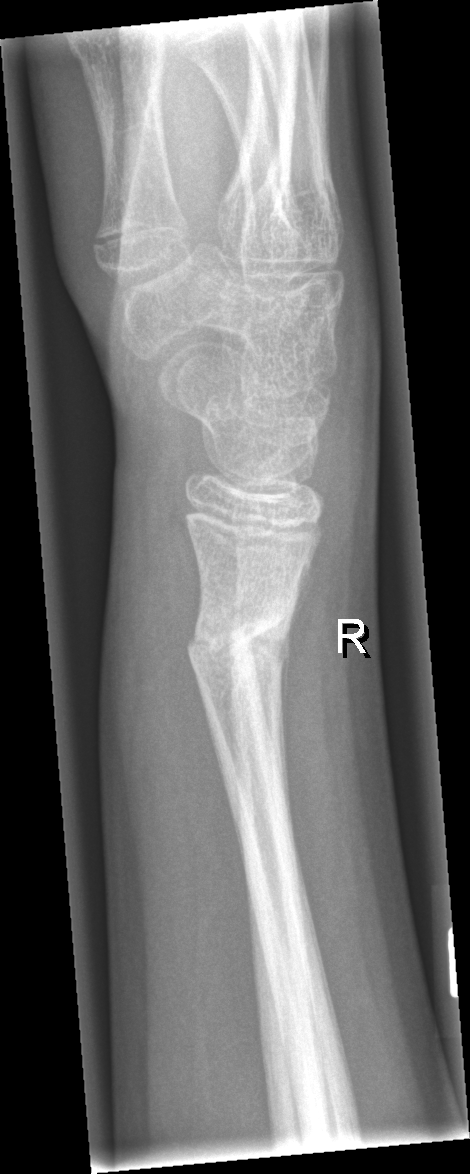

Right wrist XR · Siemens · image 67.7 mm wide —
Coordinates are [x1, y1, x2, y2] in image pixels. Fracture classified AO/OTA 23-M/3.1. Fracture identified at 182 609 300 679.